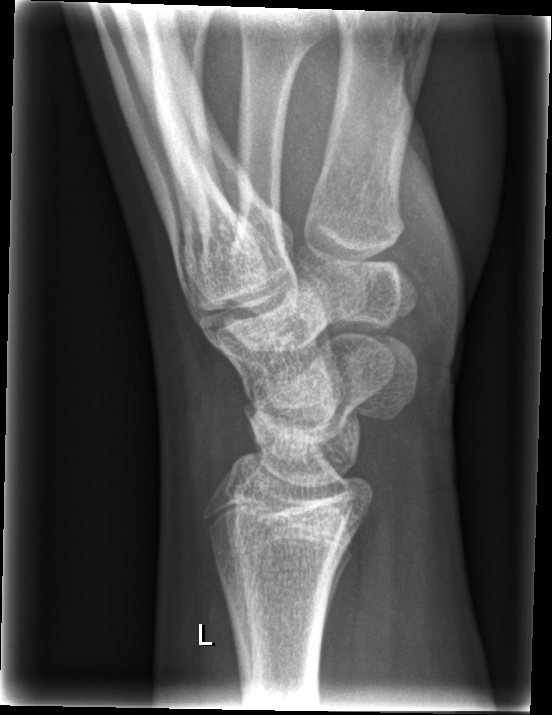

Lat, left pediatric wrist radiograph, follow-up study:
Bone fracture = none labeled